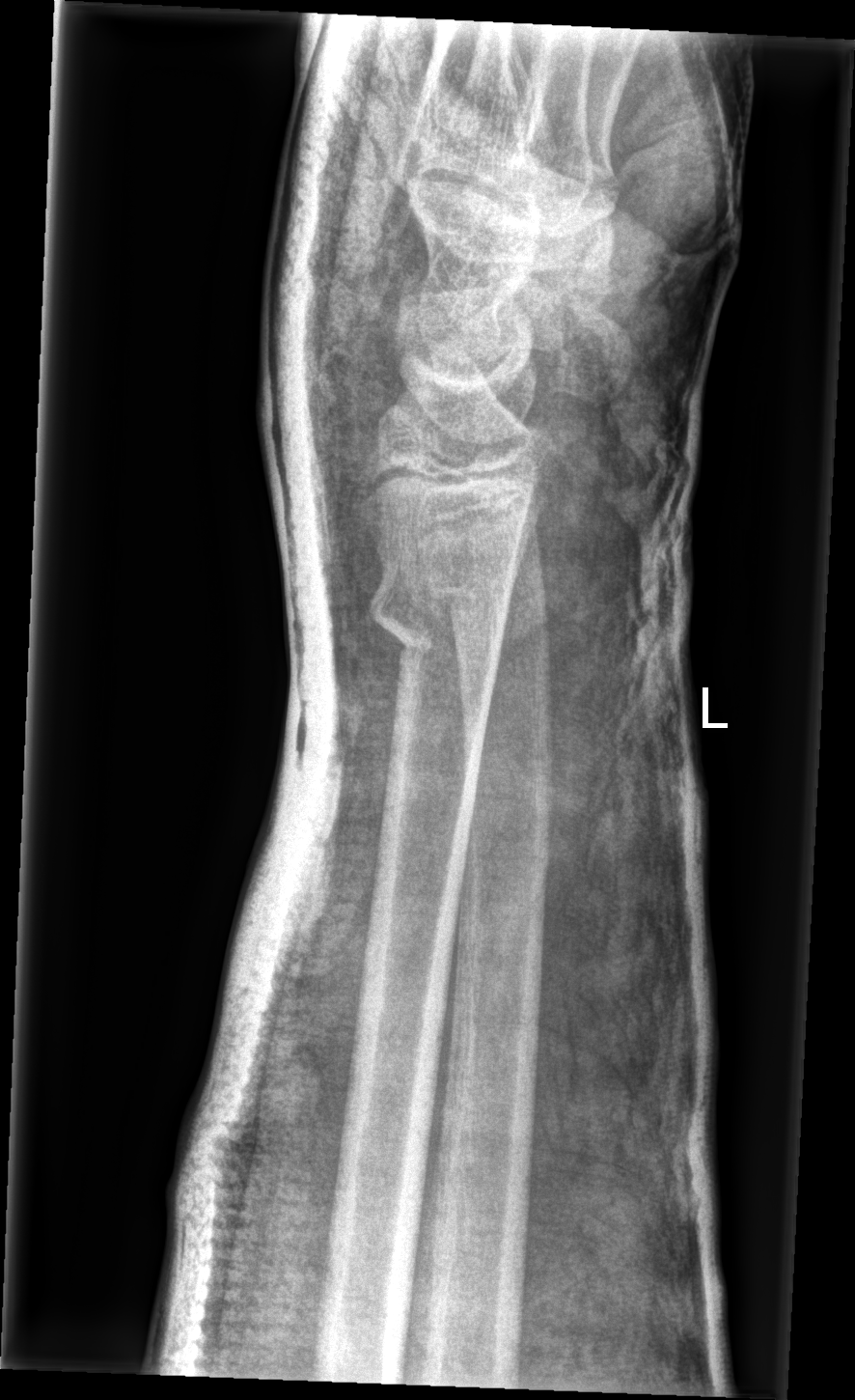
Lat · left wrist XR · subsequent exam · in cast:
Bounding boxes in image-pixel xyxy.
Fx: 366 553 510 666.
AO code 23r-M/3.1; 23u-M/2.1; 23u-E/7.